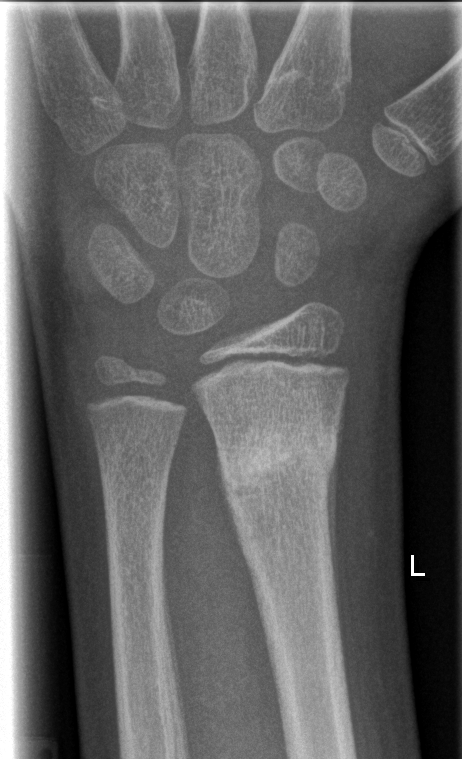 PA view | left wrist plain film | 10.6y M.
(bounding boxes in image-pixel xyxy)
Fx: (215, 416, 341, 518)
AO code: 23r-M/3.1
Periosteal reaction: (326, 475, 335, 565)